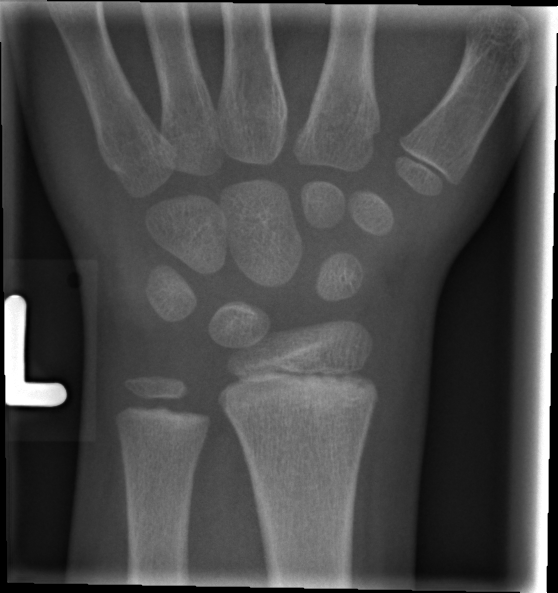 Lt wrist XR | PA/AP projection | 80.4 mm image width | 558x593:
Fracture: none labeled.